Right wrist plain film, frontal view, 606 x 469 px

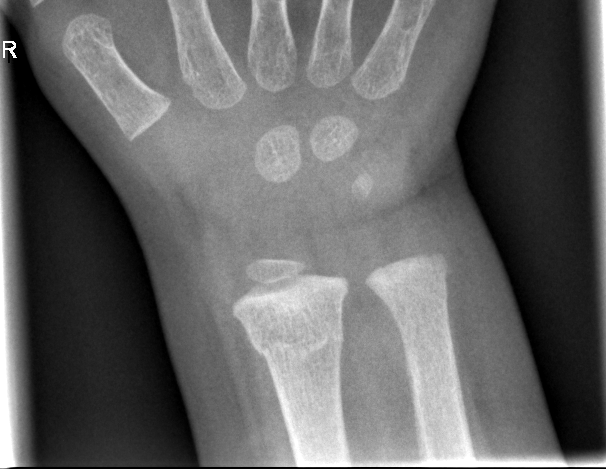

• Fractures — 244 314 349 368
  367 264 451 307.
• AO/OTA classification: 23r-M/3.1; 23u-M/2.1.